Left wrist radiograph · lat view · 4.4y M

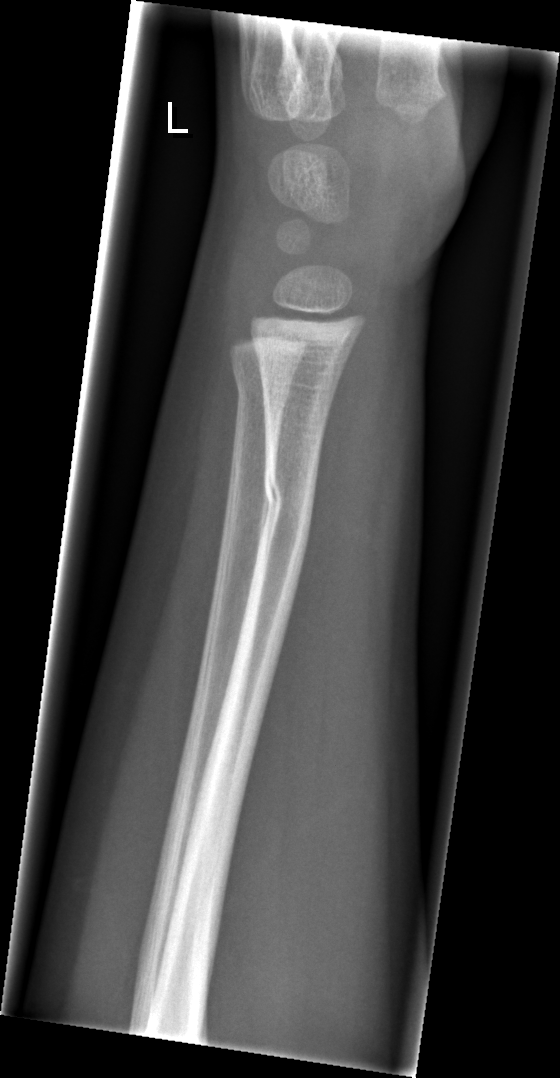
FINDINGS: (pixel coordinates, top-left origin, xyxy) Fracture classified AO/OTA 23-M/2.1. Two fractures at [260, 458, 319, 572] [229, 364, 293, 420].